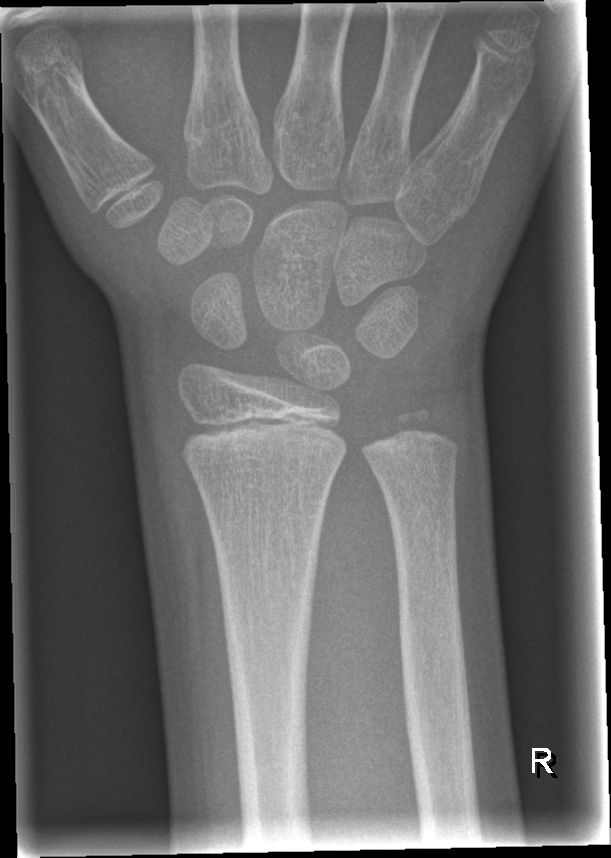 AP; right pediatric wrist radiograph; initial study —
(bounding boxes in image-pixel xyxy)
Q: Is there a fracture?
A: Fx identified at 174 410 349 473